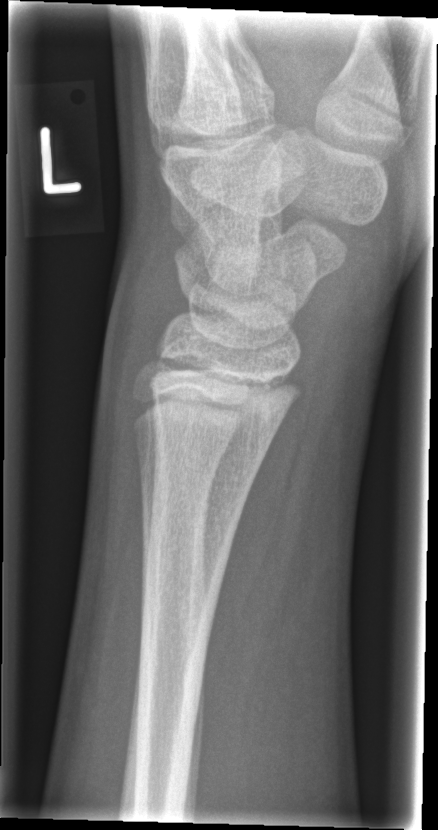 Left wrist pediatric wrist radiograph, lateral projection, pediatric patient (male, age 13.3), acquired on Siemens
Fracture: none labeled.